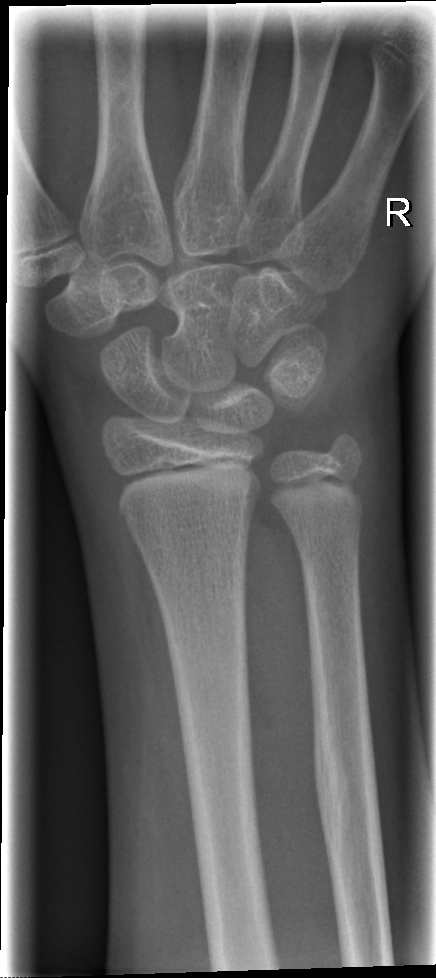

PA/AP projection | right wrist X-ray | initial study | detector: Siemens | 436 by 978 pixels.
{"fracture": "none labeled"}